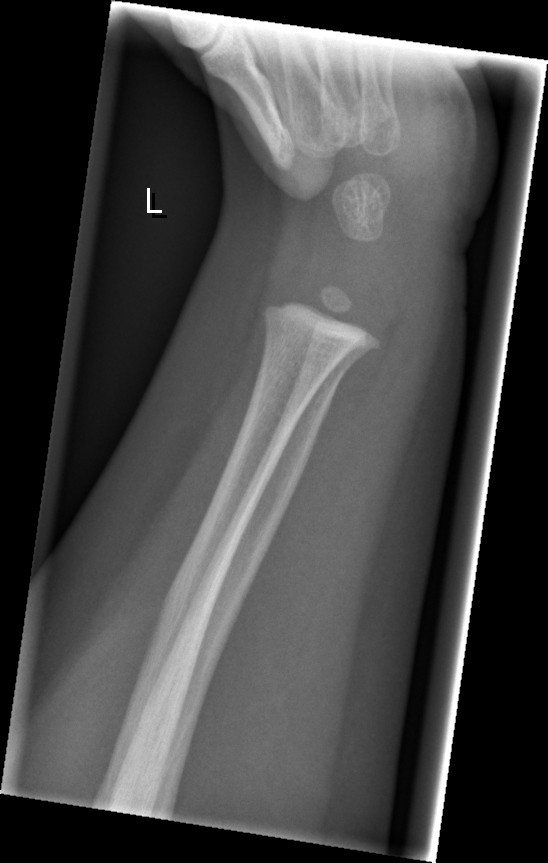 Lat · L wrist plain film · initial study · 78.9 mm image width
fracture: none labeled